Left wrist plain radiograph of the wrist | posteroanterior view | 15.7y M | follow-up:
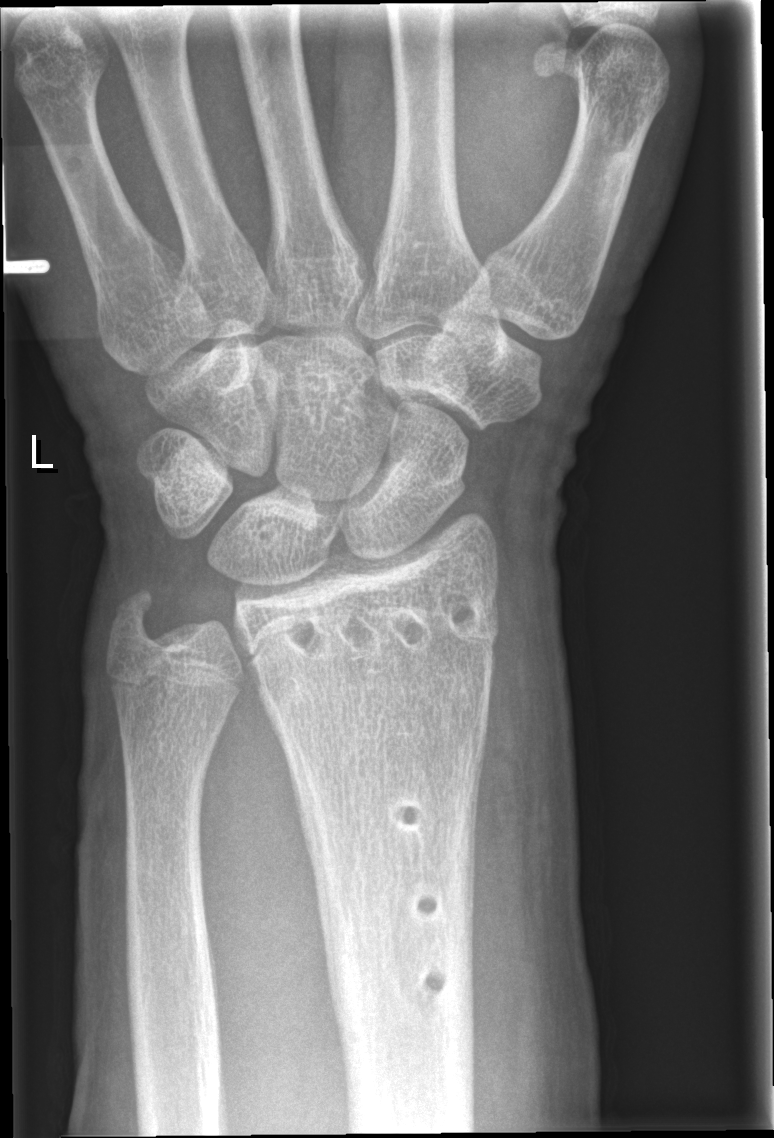

osseous anomaly = 4 @ 275,586,490,663
  373,784,435,859
  401,872,459,942
  402,949,456,1007
Fx = 1 @ 108,583,177,664